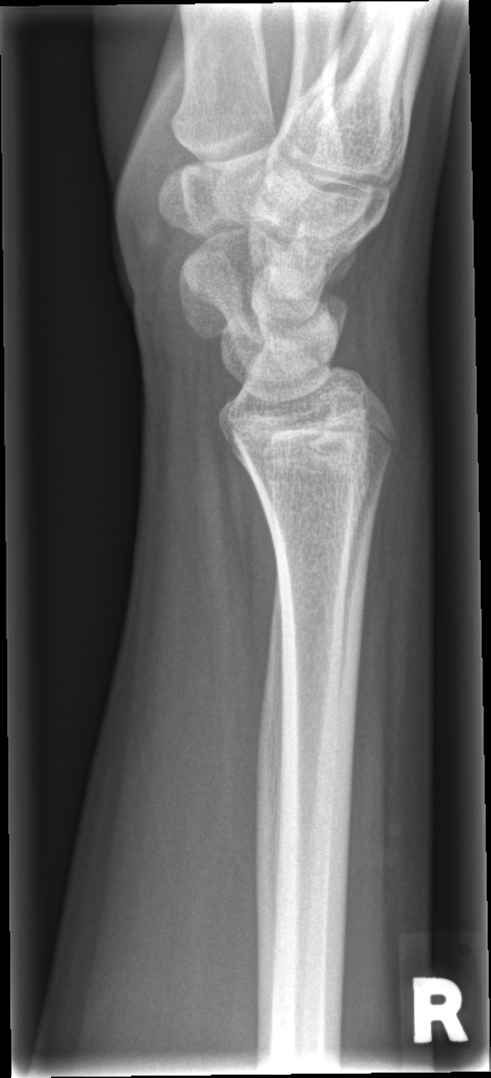

Right wrist X-ray · lateral · image size 491x1078
* No fracture labeled.